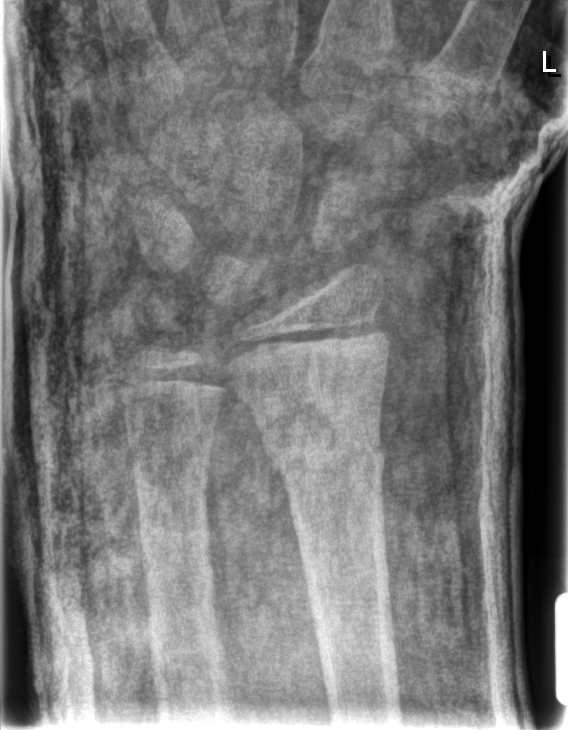

AP view | left wrist radiograph | male, 8.5 yo | subsequent exam | cast present.
Findings: Fx — bbox(260, 418, 388, 489).